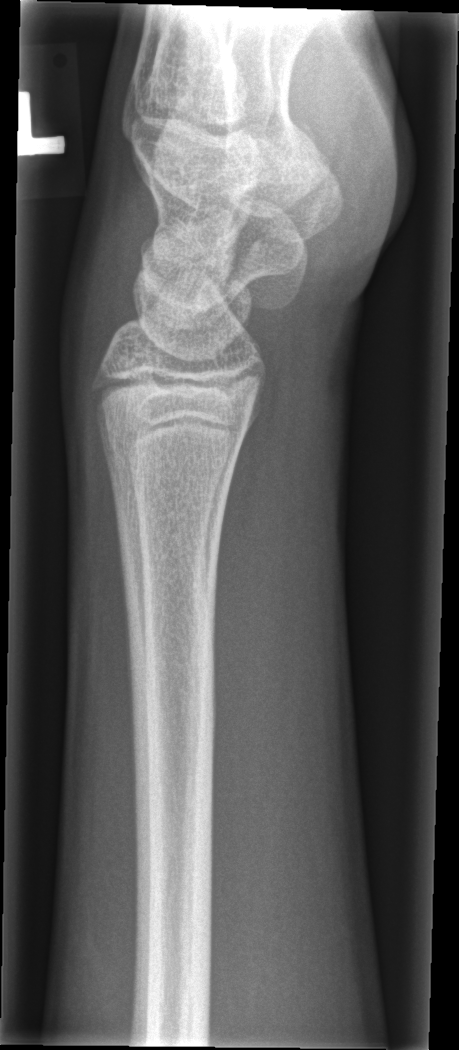
L wrist X-ray · lateral · 12.9y F · 66.1 mm image width —
No fracture annotation.